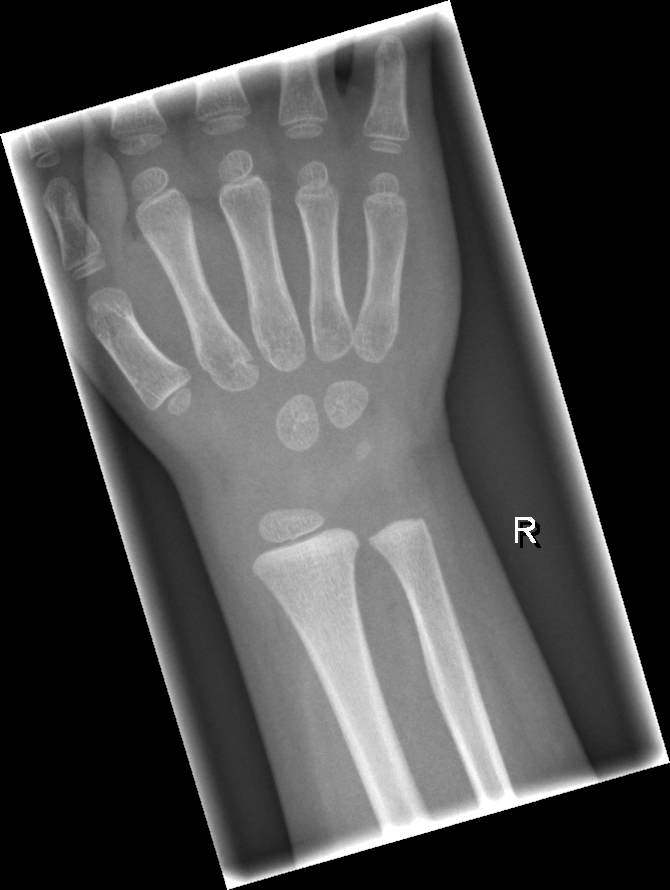

PA · R pediatric wrist radiograph
{
  "fracture": "none labeled"
}